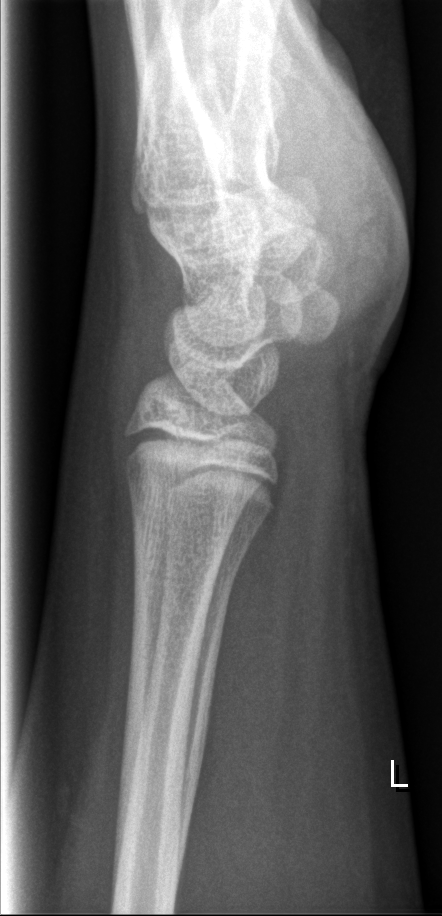
L wrist XR, lateral view, 11.3y F, 442x916:
Fracture: none labeled.